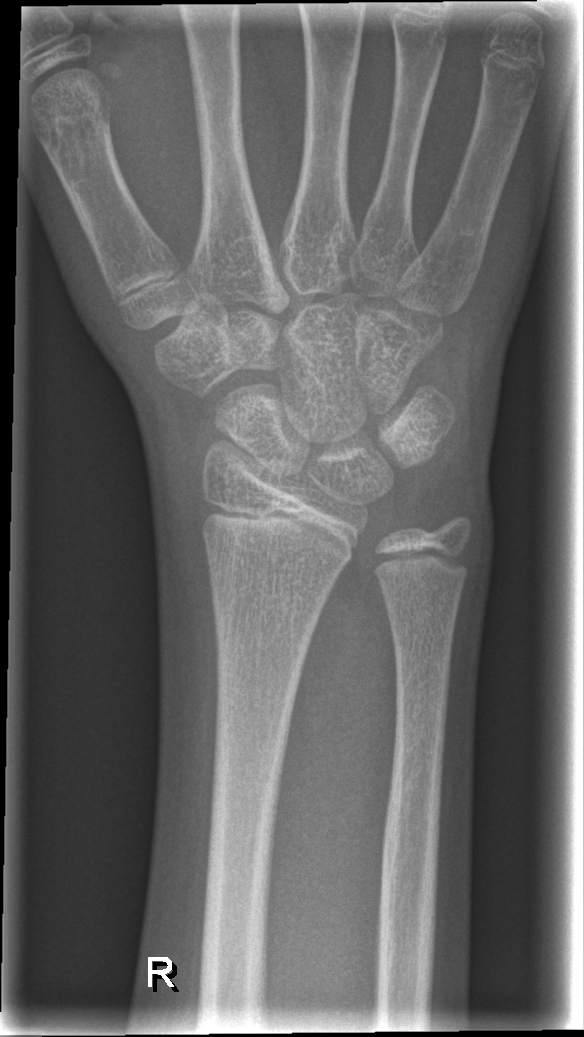
Posteroanterior projection; right wrist pediatric wrist radiograph; 10.6-year-old female —
Q: Is there a fracture?
A: No fracture annotation